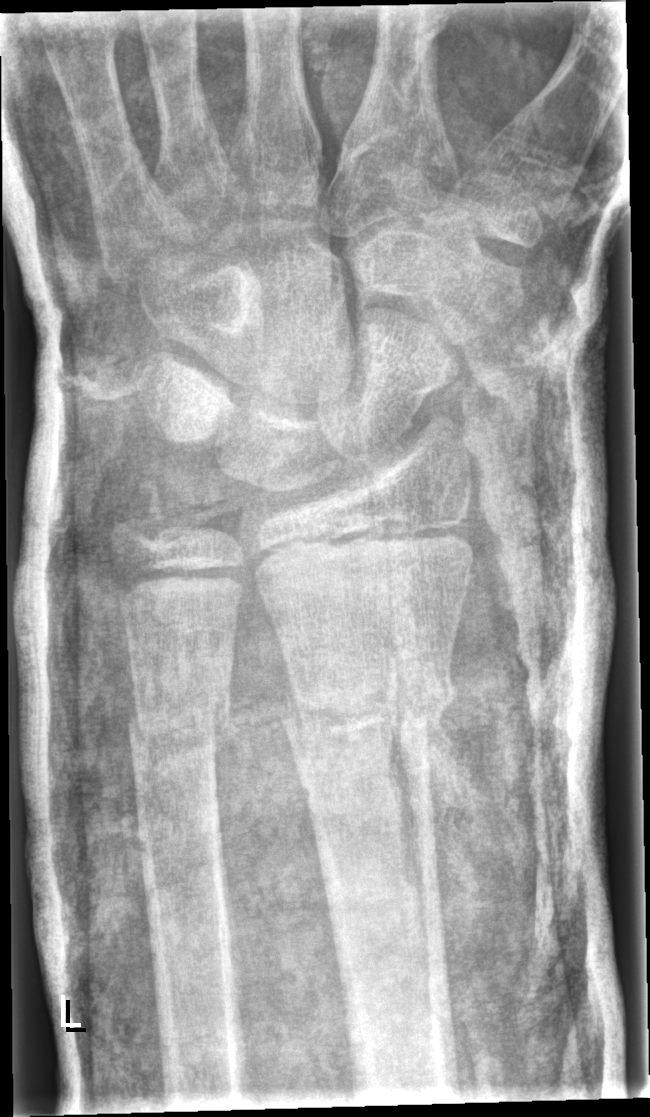 Frontal projection; Lt wrist X-ray; male, 12.8 yo; cast present.
• Three Fx at 284 655 458 771; 121 688 242 759; 103 467 184 563.